Lat projection, left wrist XR, 1.3y F
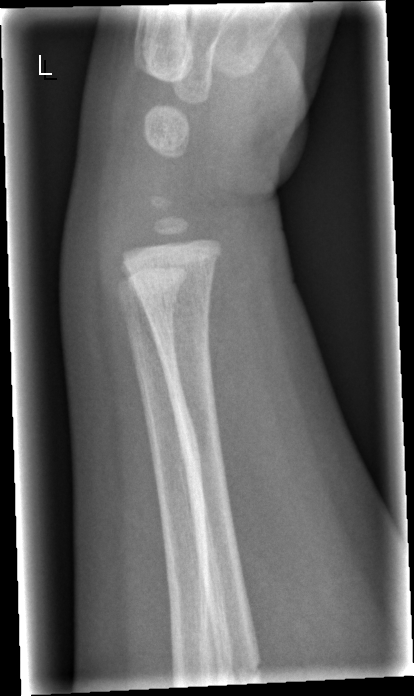
Fx identified at bbox(216, 656, 266, 684).